Left wrist plain film; lateral view; pediatric patient (female, age 13.9) —

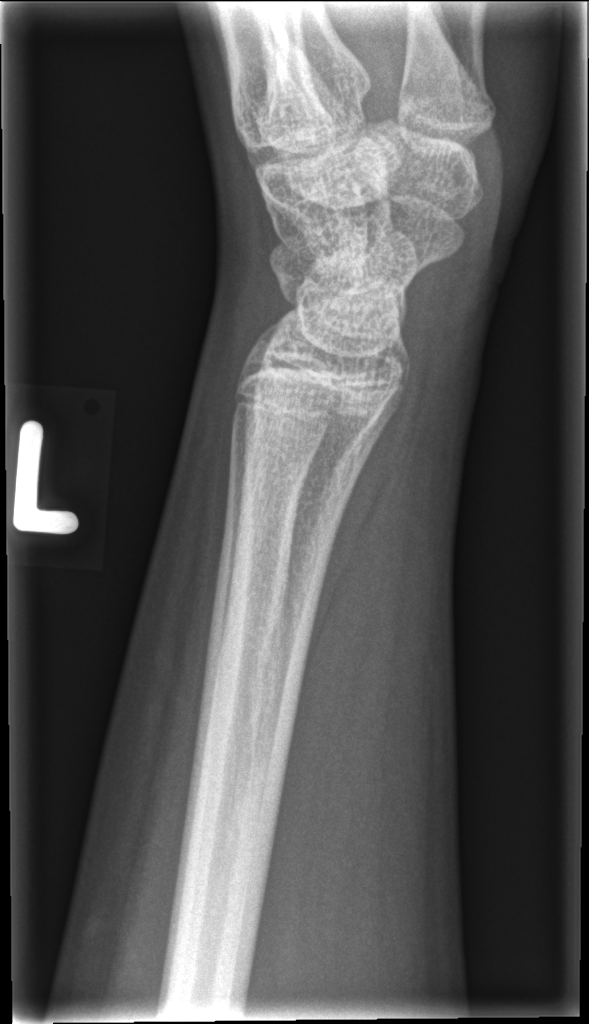 No fracture labeled.